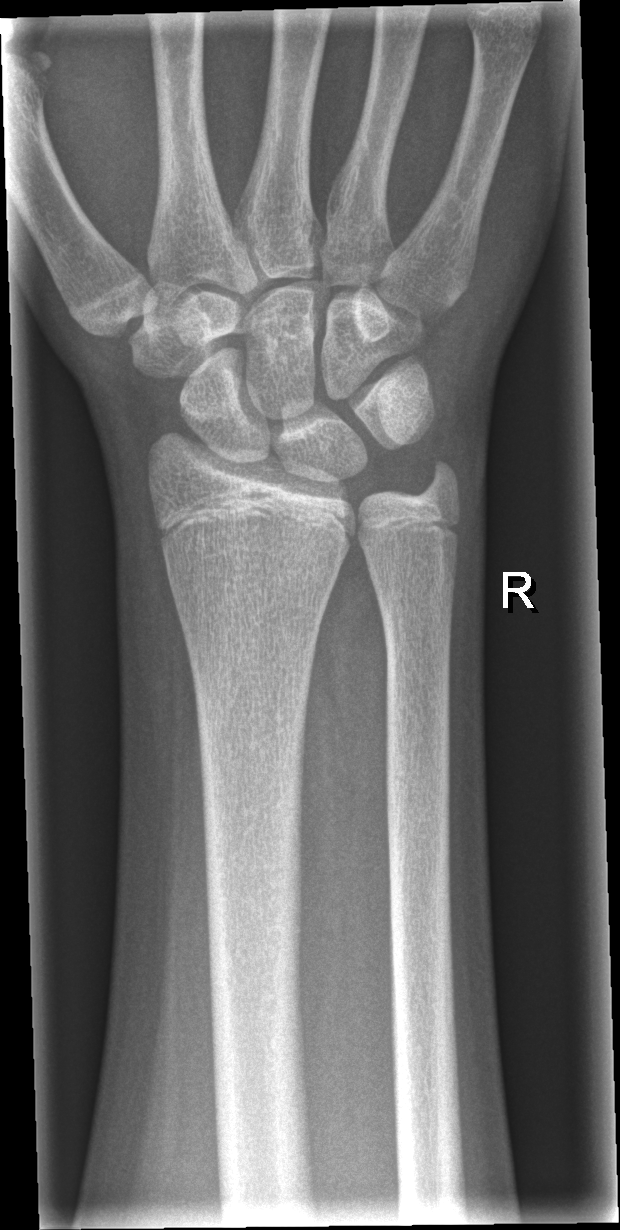
PA/AP | Rt wrist XR | pediatric patient (girl, age 13.4) —
Q: Fracture present?
A: Fracture: none labeled